R wrist radiograph · lat view · follow-up study: 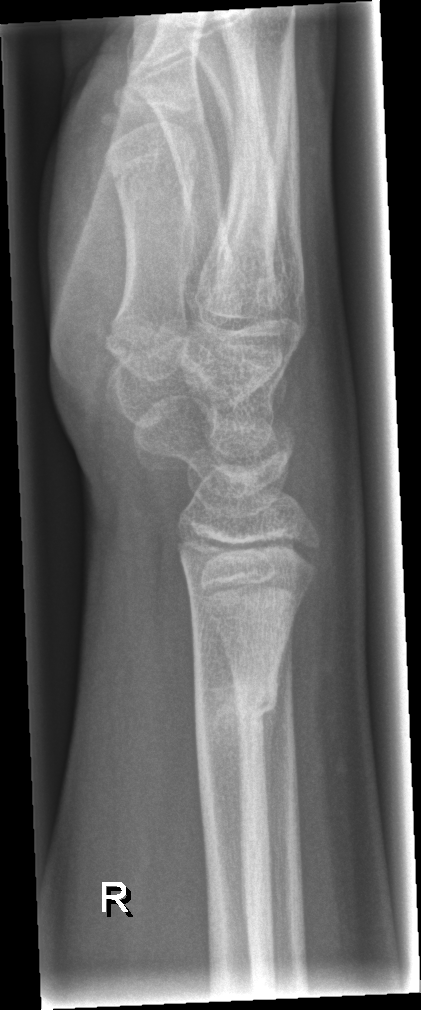

(bounding boxes in image-pixel xyxy)
periosteal reaction = 262,700,277,847
Fx = 190,669,284,744
osteopenia = present
AO code = 23r-M/2.1; 23u-E/7